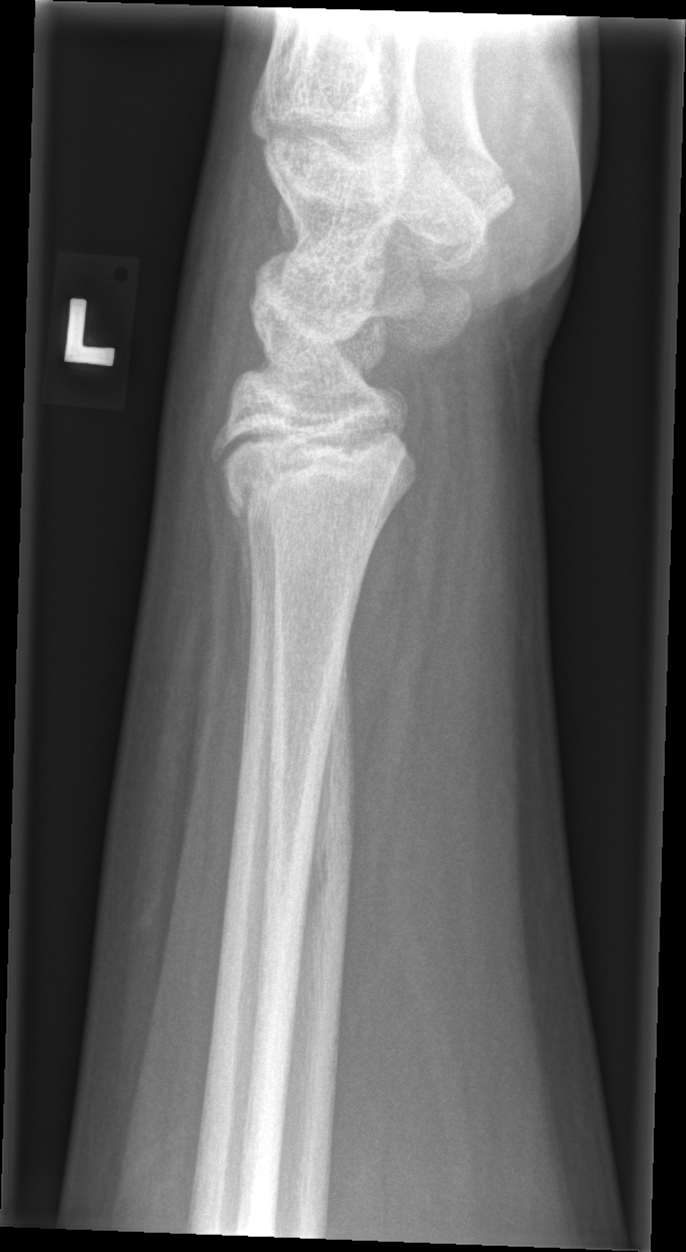
Lateral projection · Lt plain radiograph of the wrist · 13.4-year-old boy · subsequent exam —
- Decreased bone density (osteopenia).
- Fx — (left=205, top=420, right=413, bottom=532).
- AO code 23r-E/2.1; 23u-E/7.